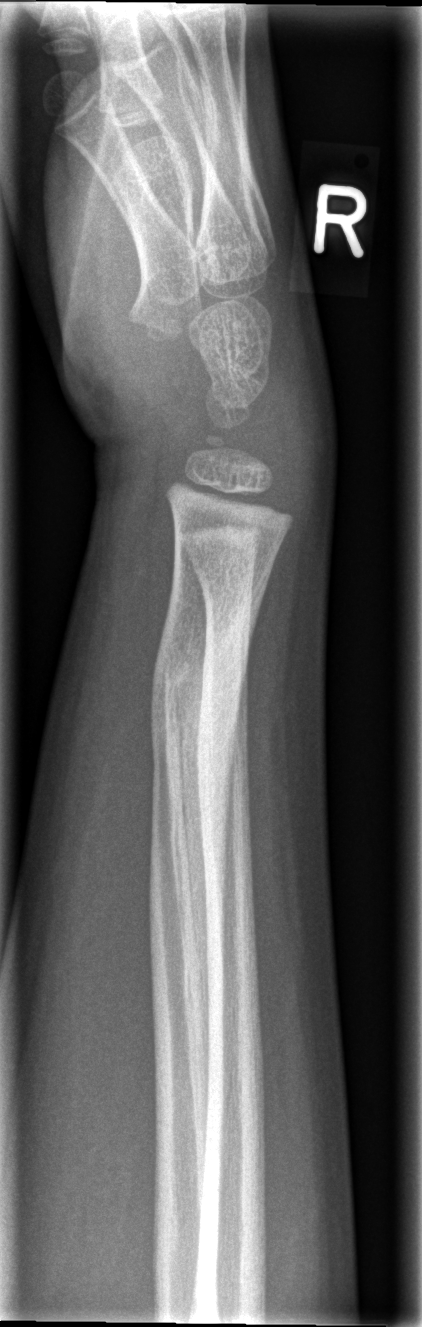
Lat, right plain radiograph of the wrist, follow-up study, 422x1327:
- One fracture at 137 582 271 869.